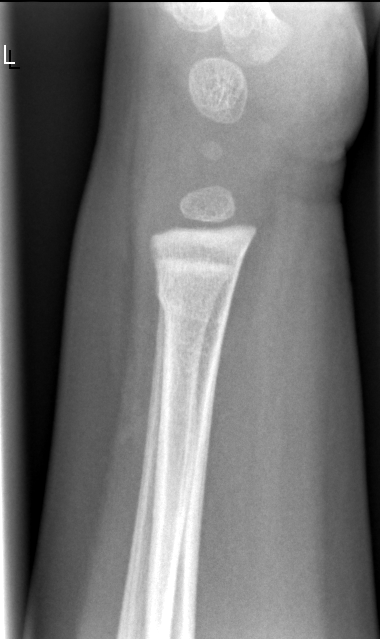

Lat view; left pediatric wrist radiograph:
AO/OTA classification: 23r-M/2.1. One bone fracture at 151,268,235,331.